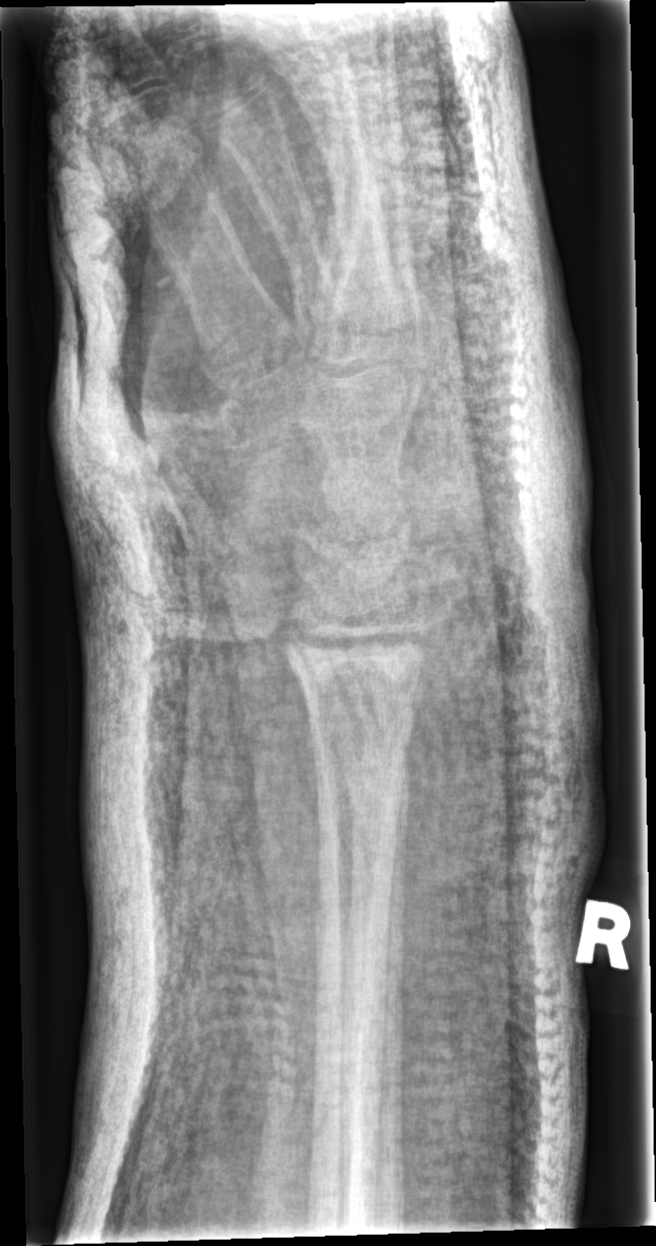 R wrist X-ray | lateral | imaged through cast:
FINDINGS — Fx present but not clearly seen in this view.